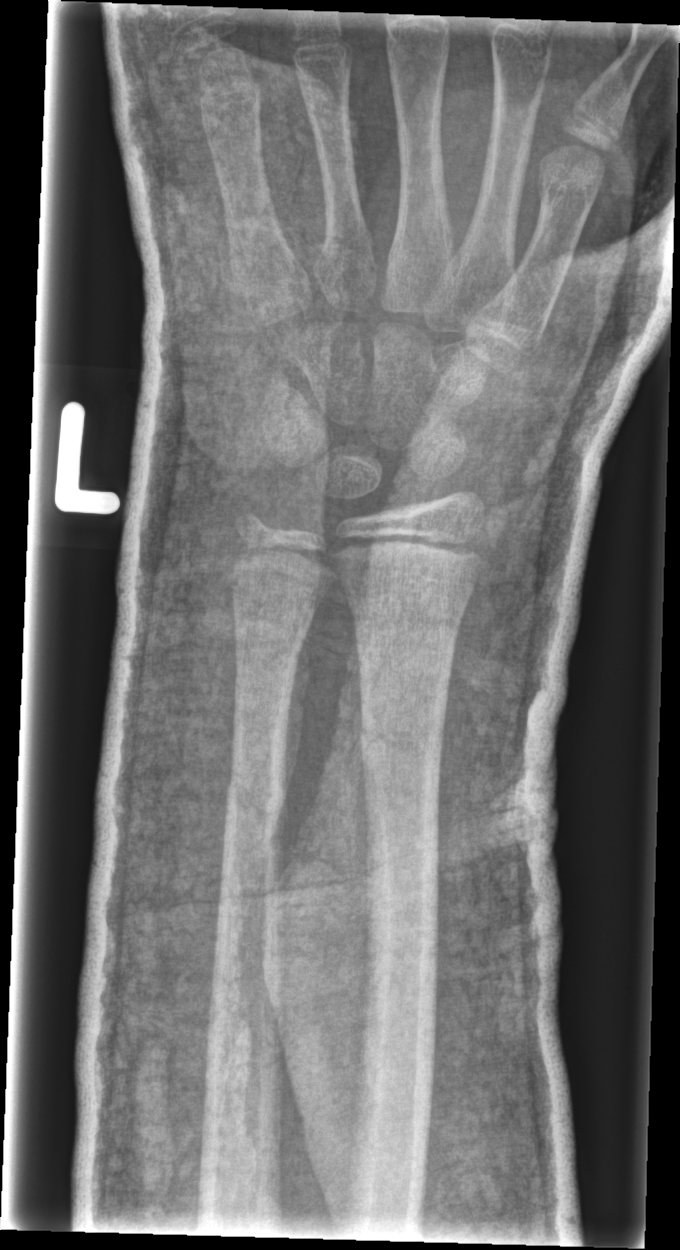 Left wrist plain radiograph of the wrist | frontal view —
* AO code 23r-M/3.1; 22u-D/4.1.
* Fx — 355,711,449,776 | 222,766,290,845.